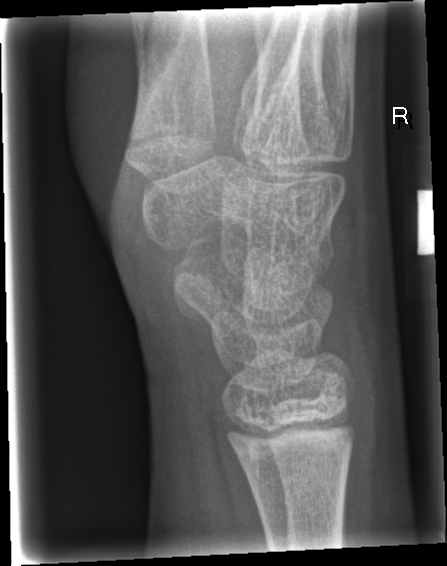
Lat view; right wrist plain film:
fracture: none labeled